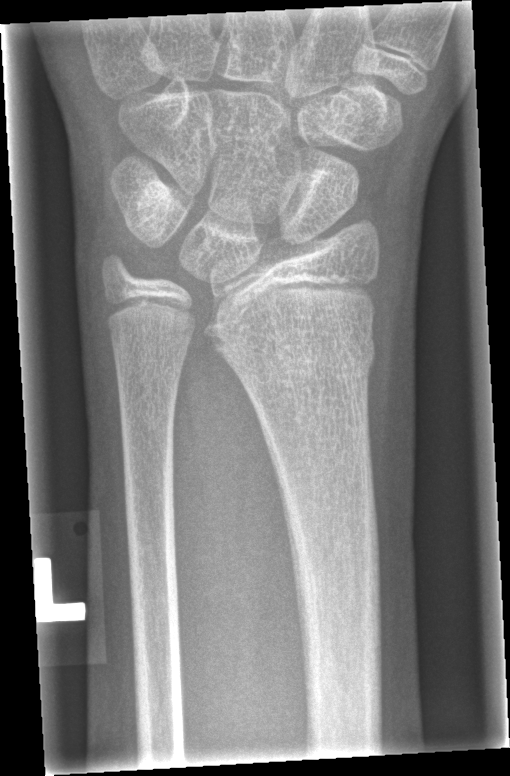 PA/AP | L wrist radiograph | 12.5y F
Q: Locate any fractures.
A: Bone fracture: [x1=209, y1=320, x2=377, y2=393]